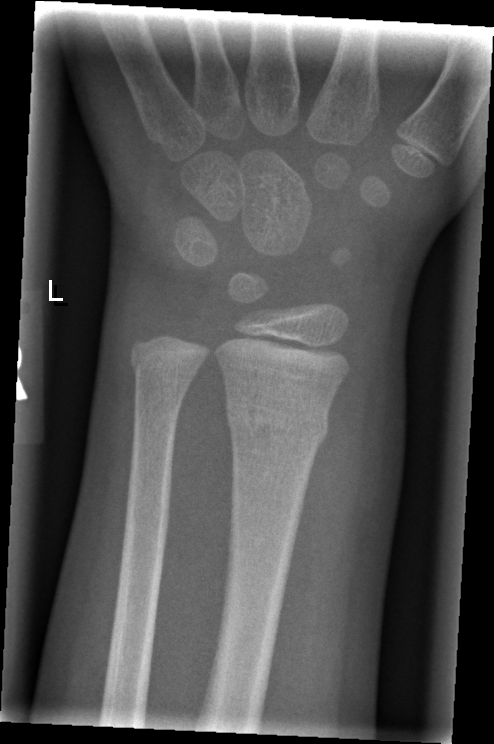
PA projection | left wrist pediatric wrist radiograph | 4.8-year-old girl | initial study | 494 x 744 px
FINDINGS: (bounding boxes in image-pixel xyxy) Fx — (221, 392, 330, 454); (128, 345, 200, 393). Fracture classified AO/OTA 23-M/2.1.